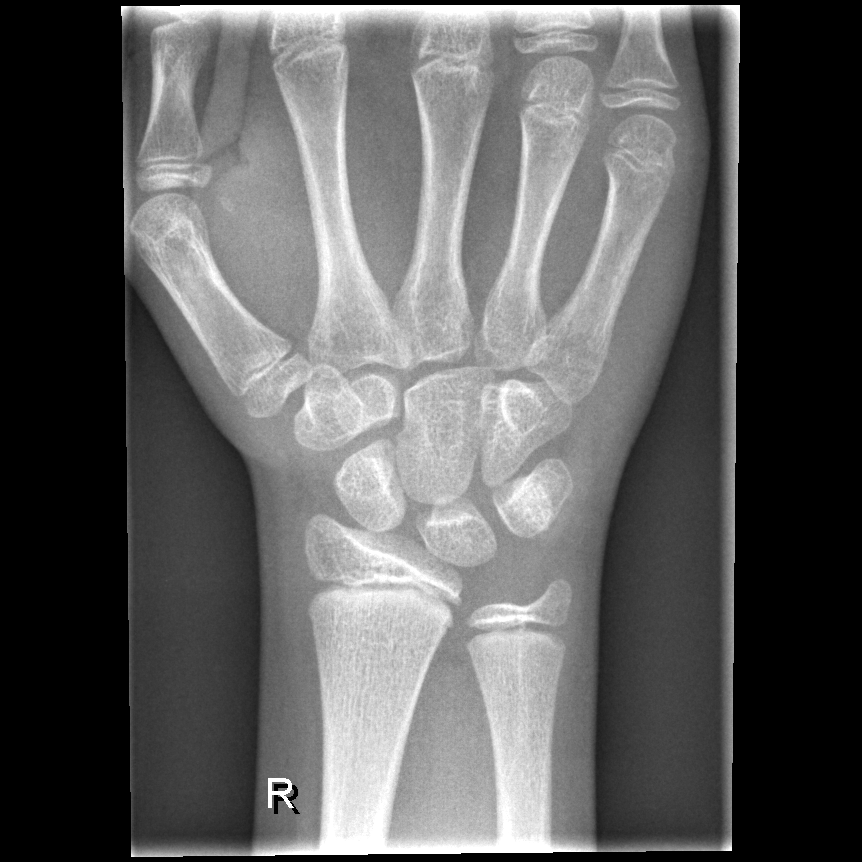

Right wrist plain film | posteroanterior projection
fracture: none labeled